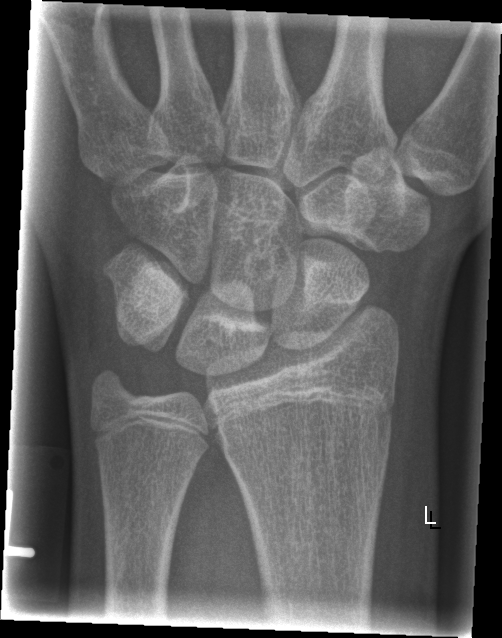 Posteroanterior, Lt plain radiograph of the wrist
* Fx: none.